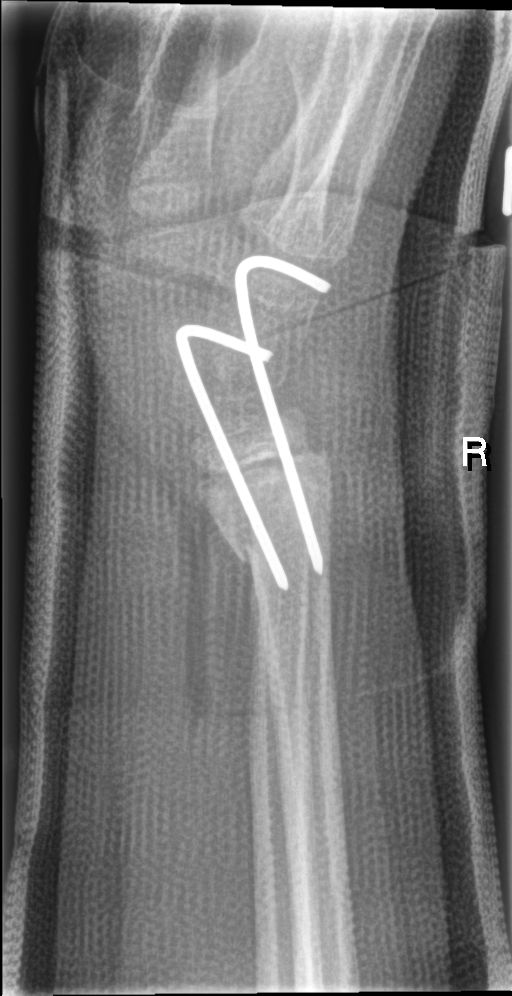

Lat; right wrist XR; pediatric patient (girl, age 8.7); subsequent exam; in cast; detector: Siemens.
Boxes as x1,y1,x2,y2 (top-left / bottom-right, pixel units).
Metallic hardware — bbox(164, 245, 341, 605).
One Fx at bbox(227, 514, 338, 573).